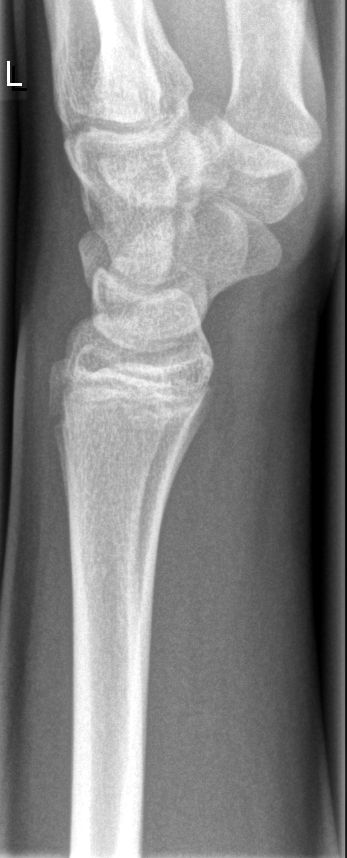 Lt wrist X-ray, lateral view, initial study, 347 by 858 pixels —
Fx: none labeled